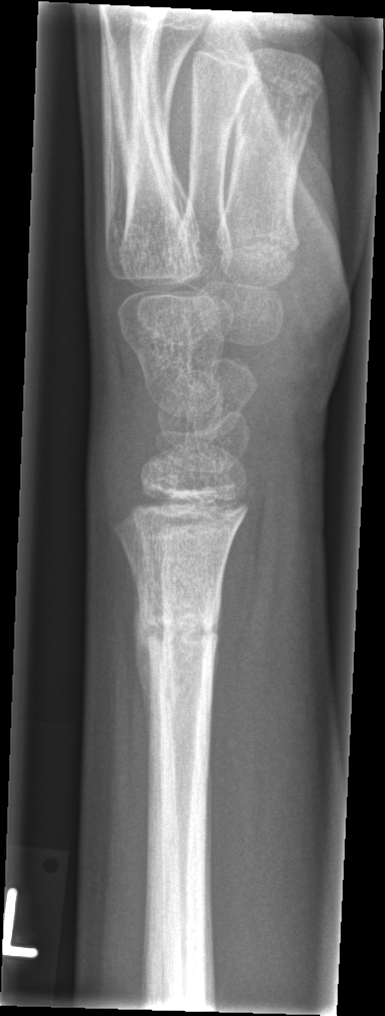
Lateral projection · L wrist X-ray · 385x1016.
• Fx — <133,600>-<223,663>.
• Periosteal thickening — <129,604>-<150,740>.
• Osteopenic.
• AO/OTA classification: 23r-M/3.1; 23u-M/2.1.